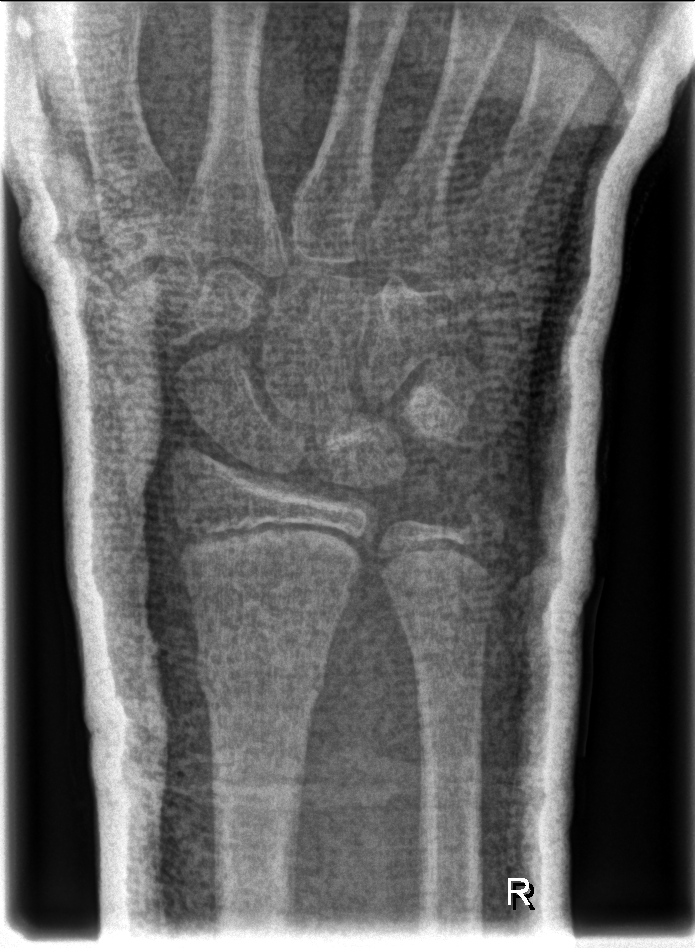 R plain radiograph of the wrist, posteroanterior projection, follow-up, cast in situ —
(coordinates are [x1, y1, x2, y2] in image pixels)
Fracture: bbox(192, 634, 330, 715)
AO classification: 23r-M/2.1; 23u-E/7